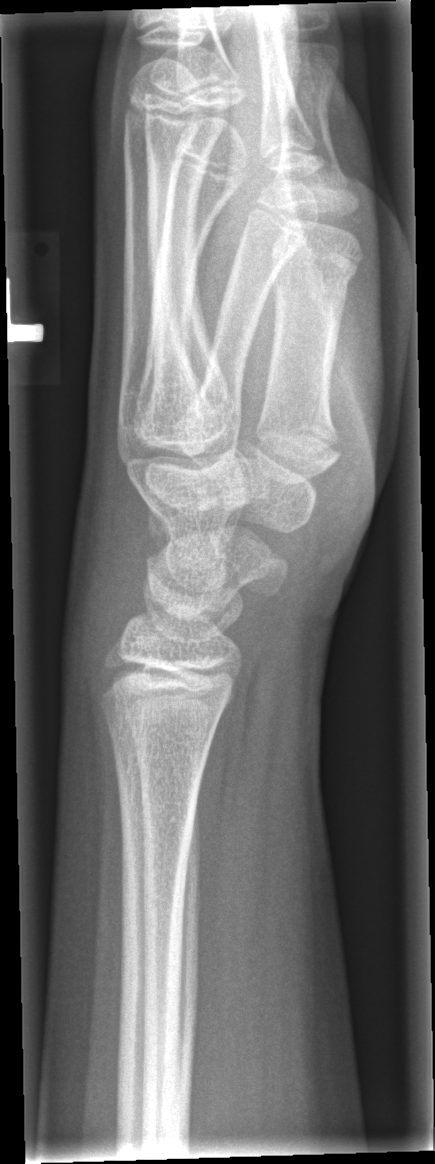 Lat projection · left wrist plain film · 11.6y F · detector: Siemens.
FINDINGS: Fx: none.